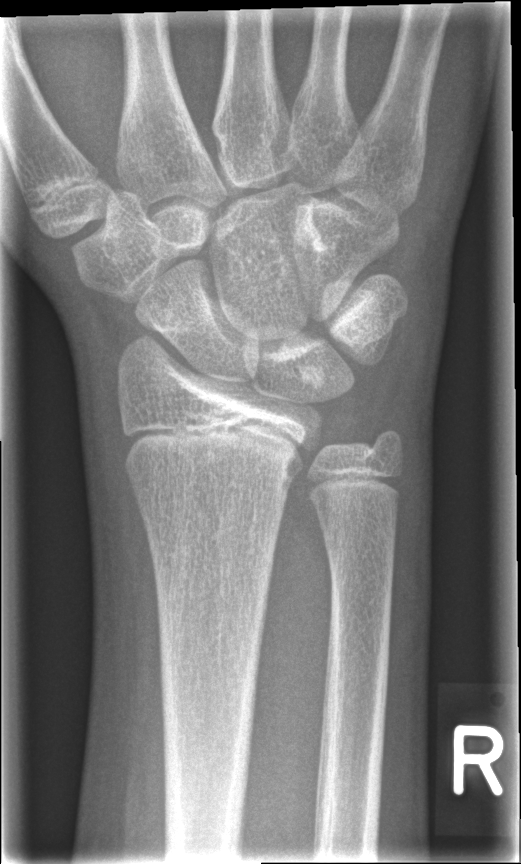

Right wrist X-ray, PA/AP, initial study, 521 x 864 px
Q: Fracture present?
A: No fracture bounding box